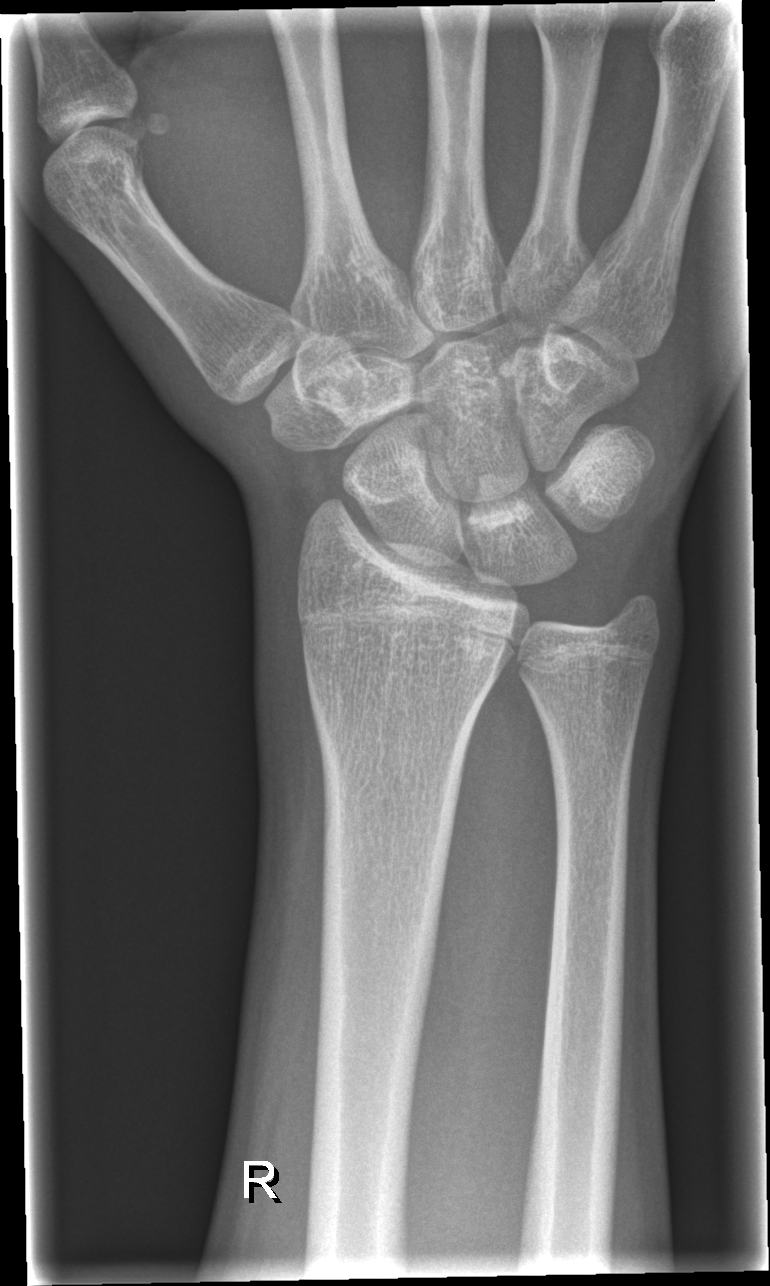
Right wrist radiograph, frontal projection, male, 16.7 yo, initial study, image 110.9 mm wide
Q: Locate any fractures.
A: No fracture bounding box